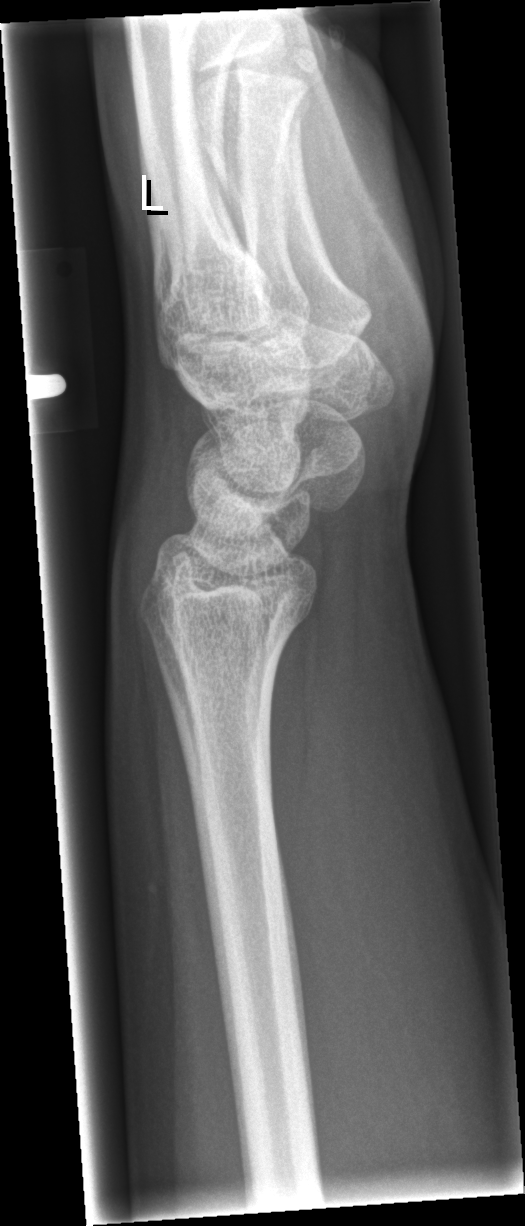 Left plain radiograph of the wrist, lat view, 16.9-year-old girl, 75.6 mm image width
Q: Locate any fractures.
A: Fx: none